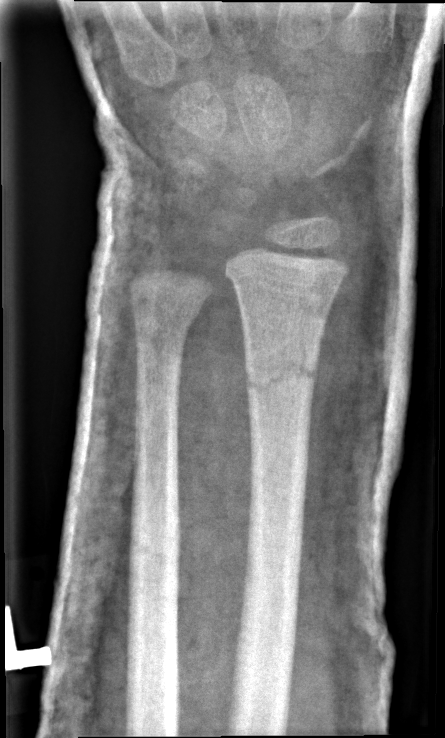

Left wrist XR, PA/AP projection, cast present
Fracture = 241 344 320 408 | 132 299 200 347
AO code = 23r-M/3.1; 23u-M/2.1